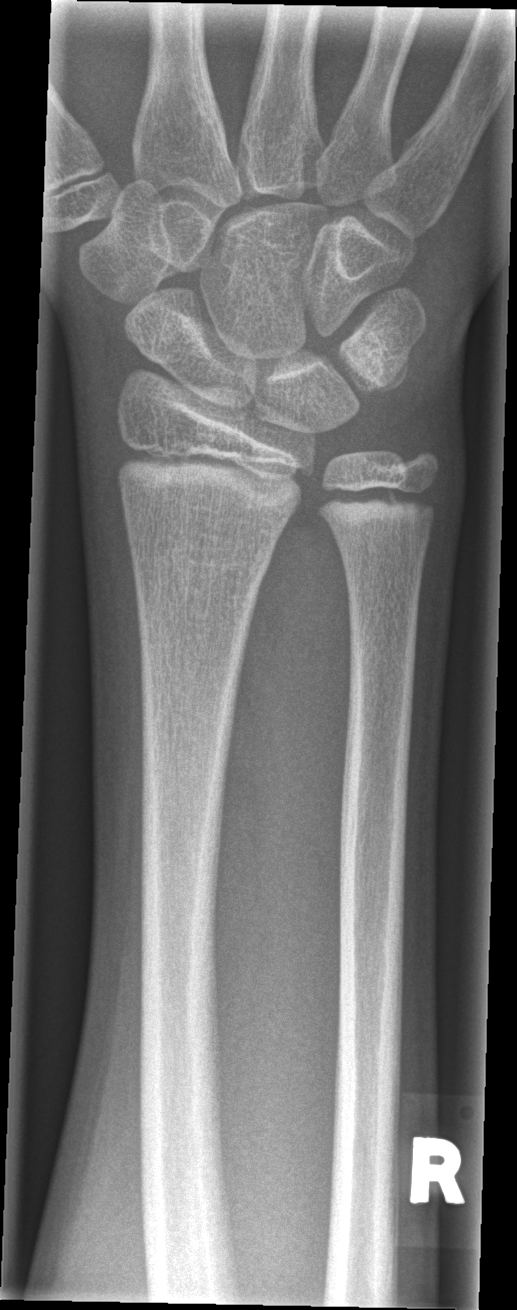

PA/AP view, right pediatric wrist radiograph, 517 x 1310 px:
(pixel coordinates, top-left origin, xyxy)
bone fracture: [127, 541, 278, 605]
AO/OTA: 23r-M/2.1